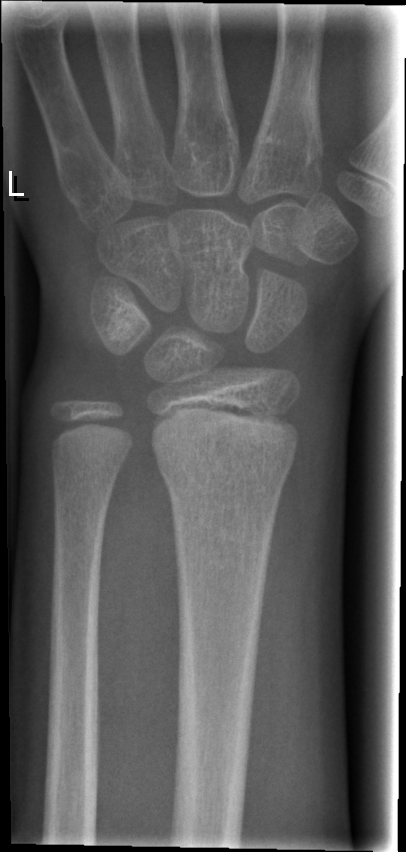

Posteroanterior projection | left plain radiograph of the wrist | presentation radiograph | image width 58.5 mm.
FINDINGS: Fracture: [x1=157, y1=447, x2=293, y2=487]. AO/OTA classification: 23r-M/2.1.